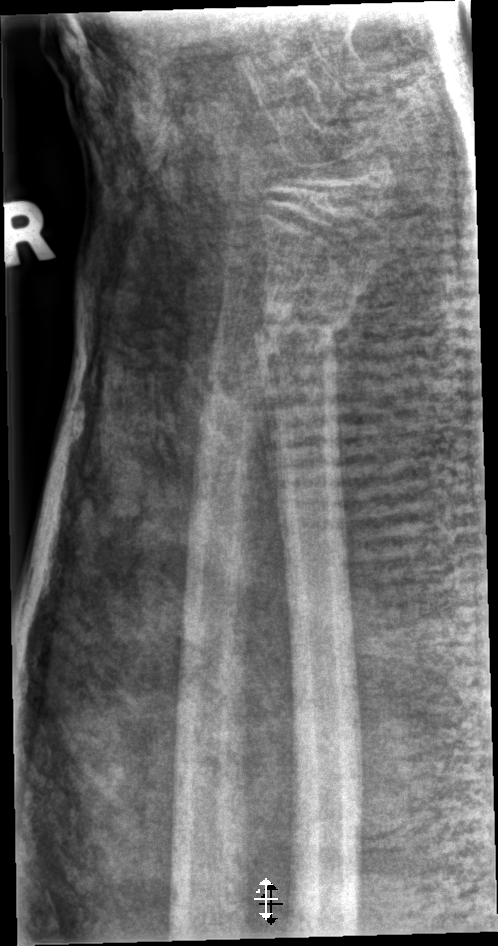 Lateral projection · R pediatric wrist radiograph · pediatric patient (girl, age 10.5) · imaged through cast:
Pixel coordinates, top-left origin, xyxy. AO code 23r-M/3.1; 23u-D/2.1. Two Fx at [x1=253, y1=298, x2=352, y2=365]; [x1=198, y1=368, x2=263, y2=436].